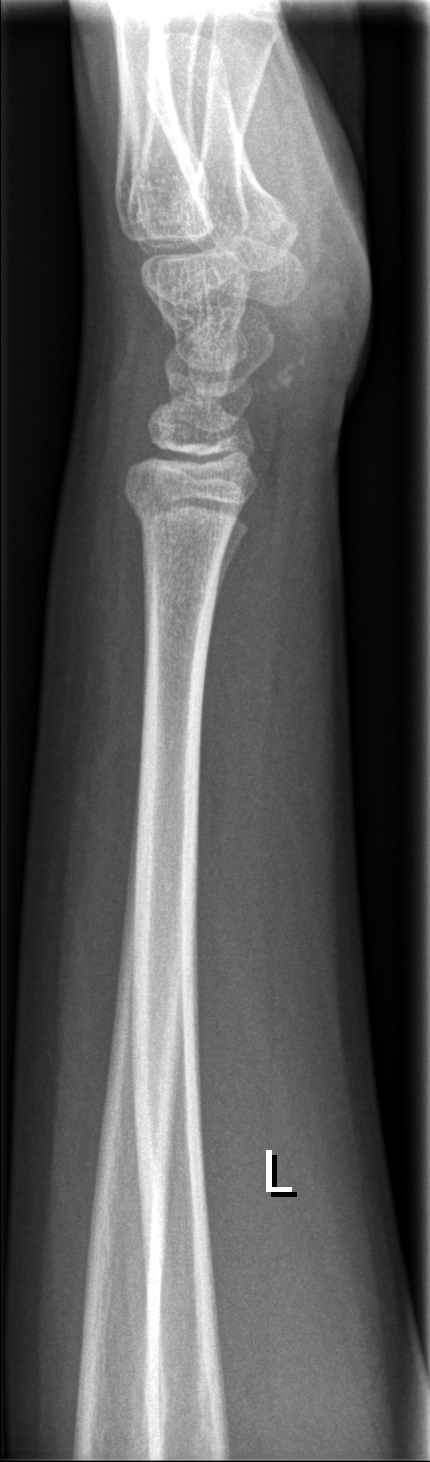
Lt plain radiograph of the wrist | lat view | age 11 y, male | image size 430x1462
AO code: 23r-M/2.1
fracture: [118, 478, 246, 547]
soft-tissue finding: [53, 370, 154, 644]